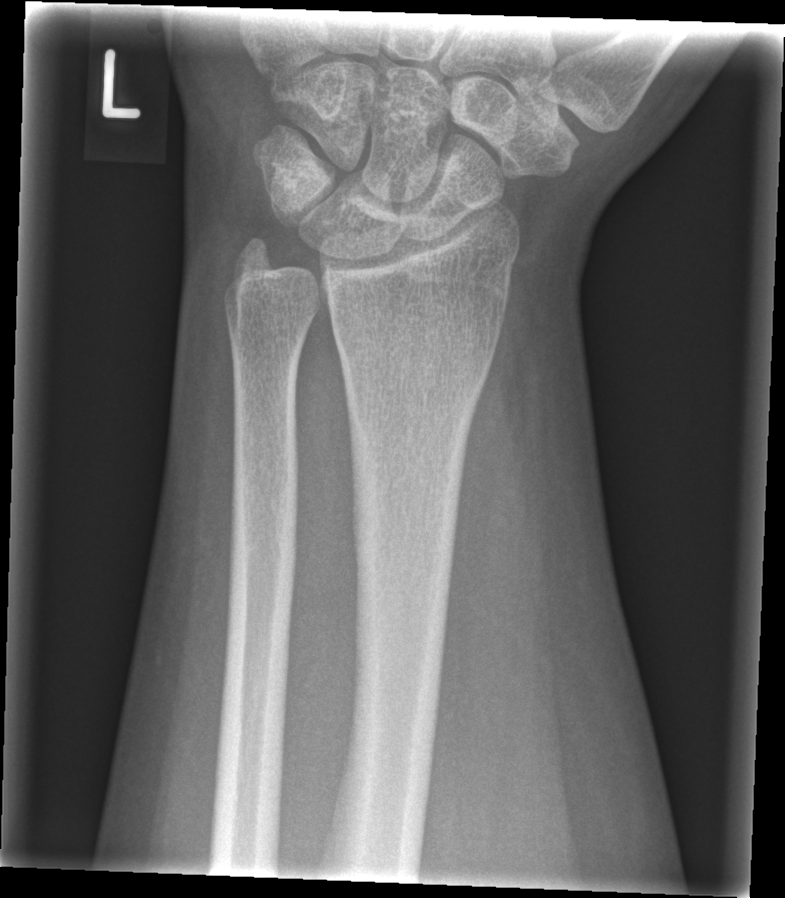 AP; left wrist XR; 16.8y F; Siemens; image width 113.0 mm; image size 785x898.
No fracture bounding box.